Rt plain radiograph of the wrist | posteroanterior view | boy, 9.3 yo 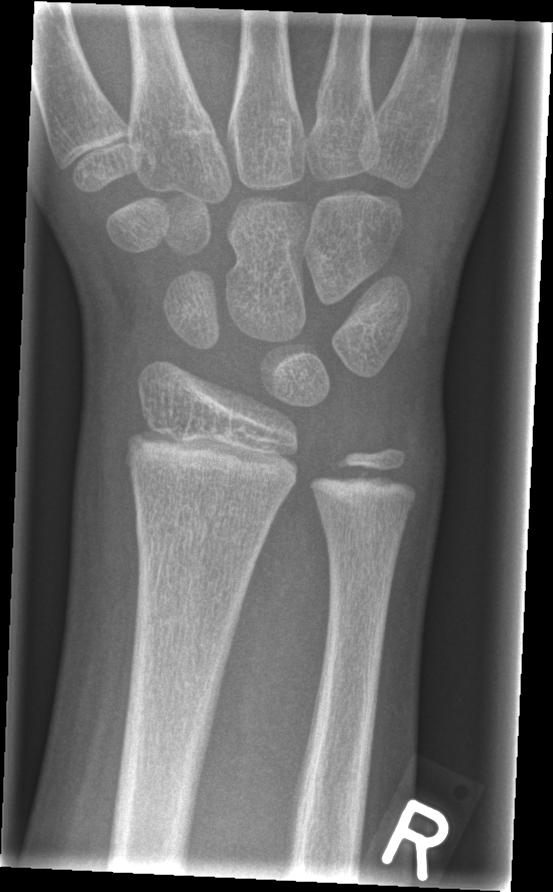
{"ao": "23r-M/2.1", "fracture": "133 502 276 560"}